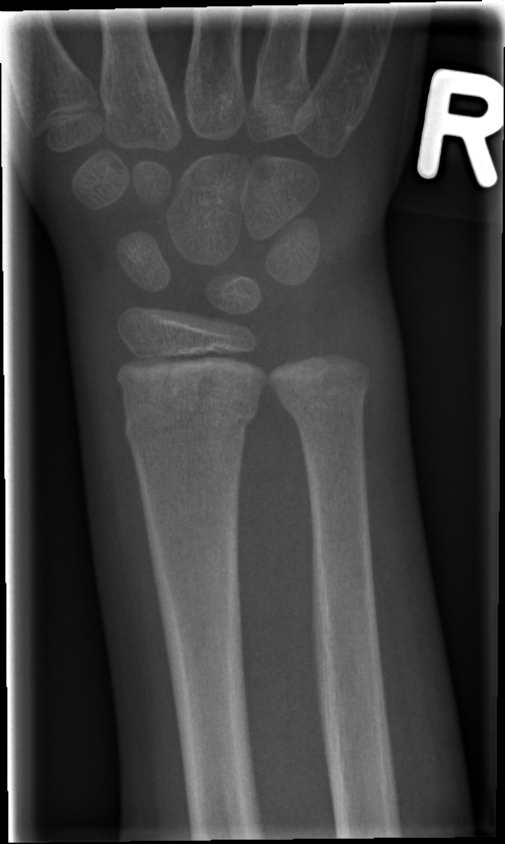
Rt wrist plain film; posteroanterior; 6.4y F; 505x844
FINDINGS — Two fractures at (left=122, top=380, right=264, bottom=450) (left=277, top=379, right=371, bottom=425). AO code 23-M/2.1.